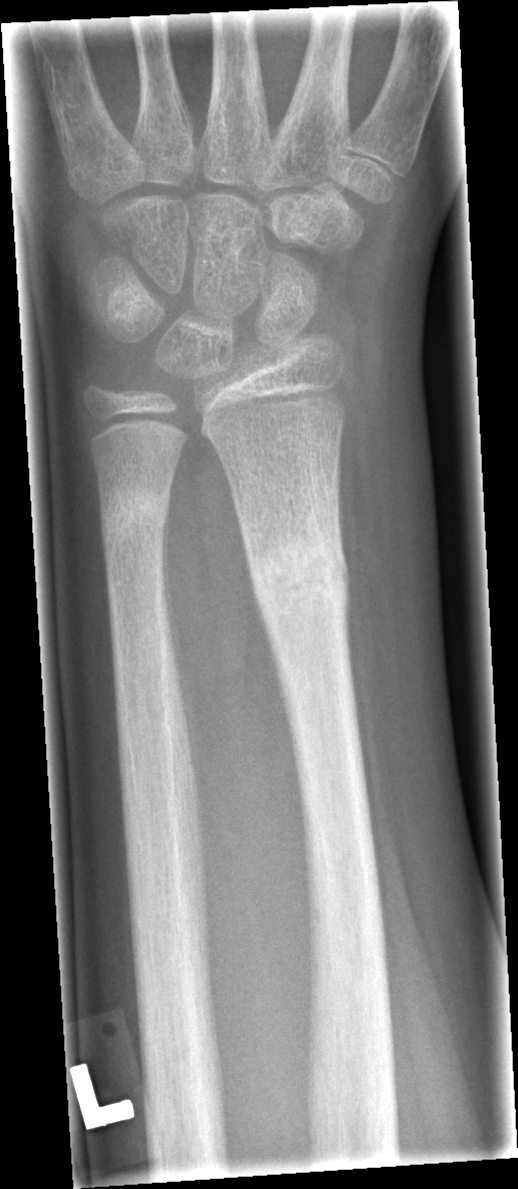

PA | L wrist X-ray | pediatric patient (girl, age 8.7) | detector: Siemens —
  fracture: 2 @ [245, 531, 355, 627]; [97, 485, 170, 549]
  osteopenia: present
  ao: 23-M/2.1